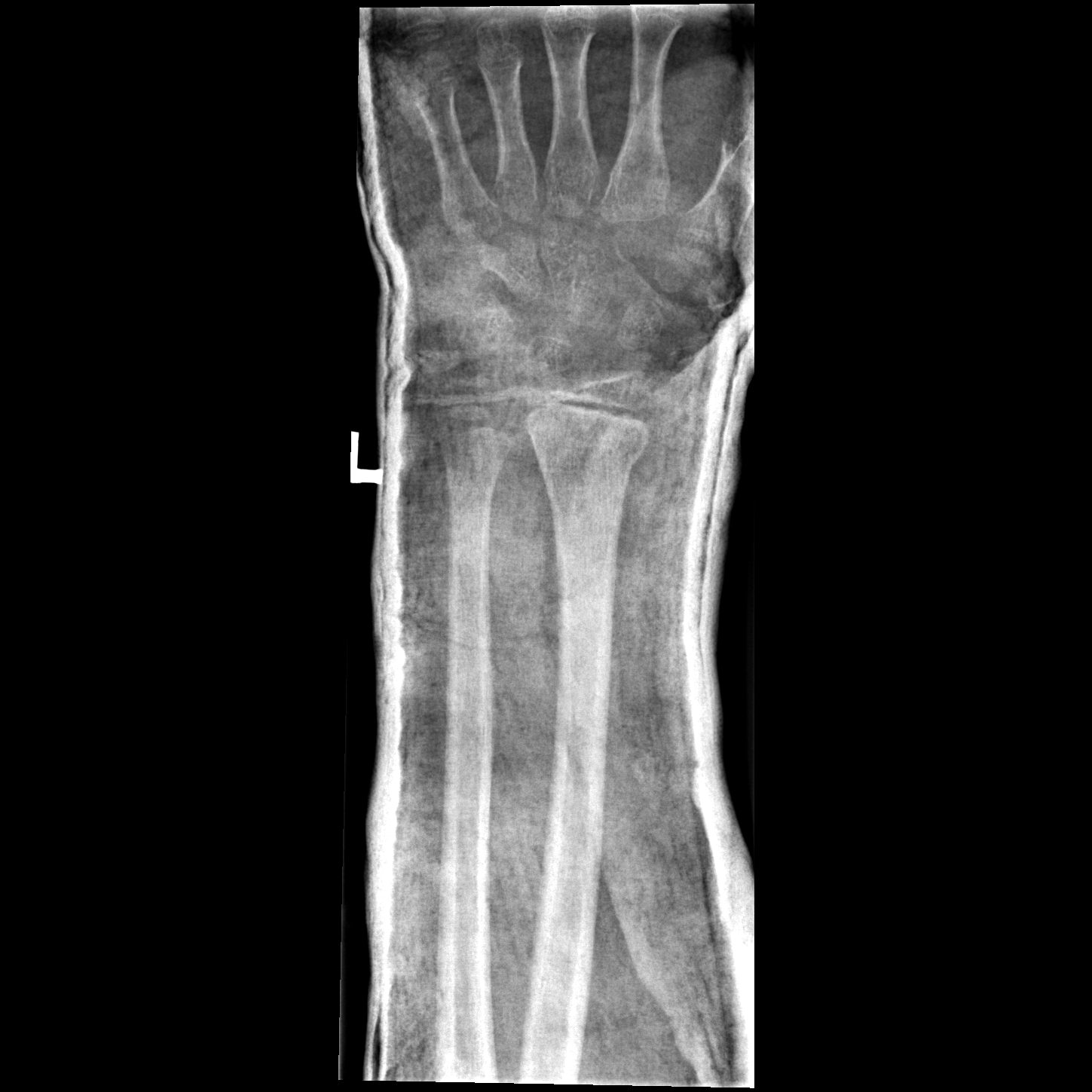
Left plain radiograph of the wrist, AP view, 9.5-year-old male
  fracture: 1 @ 526,399,653,473
  ao: 23r-M/3.1